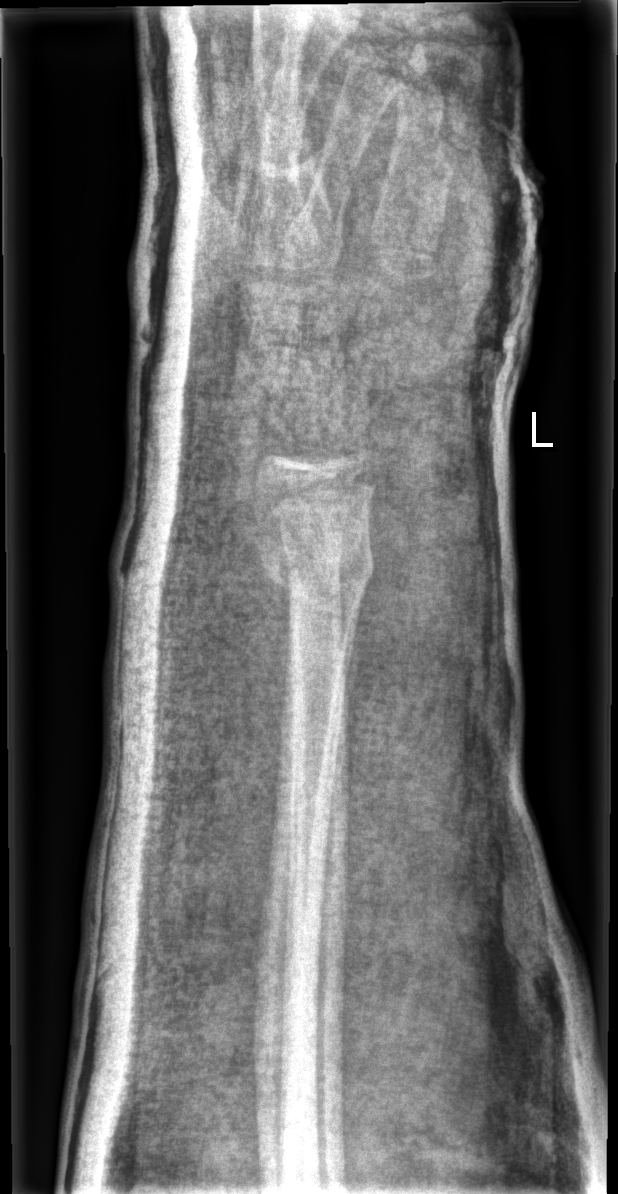

Lat projection, L plain radiograph of the wrist, age 8 y, female.
Bounding boxes in image-pixel xyxy. Fx — 263,536,377,622. Fracture classified AO/OTA 23r-M/3.1; 23u-M/2.1.